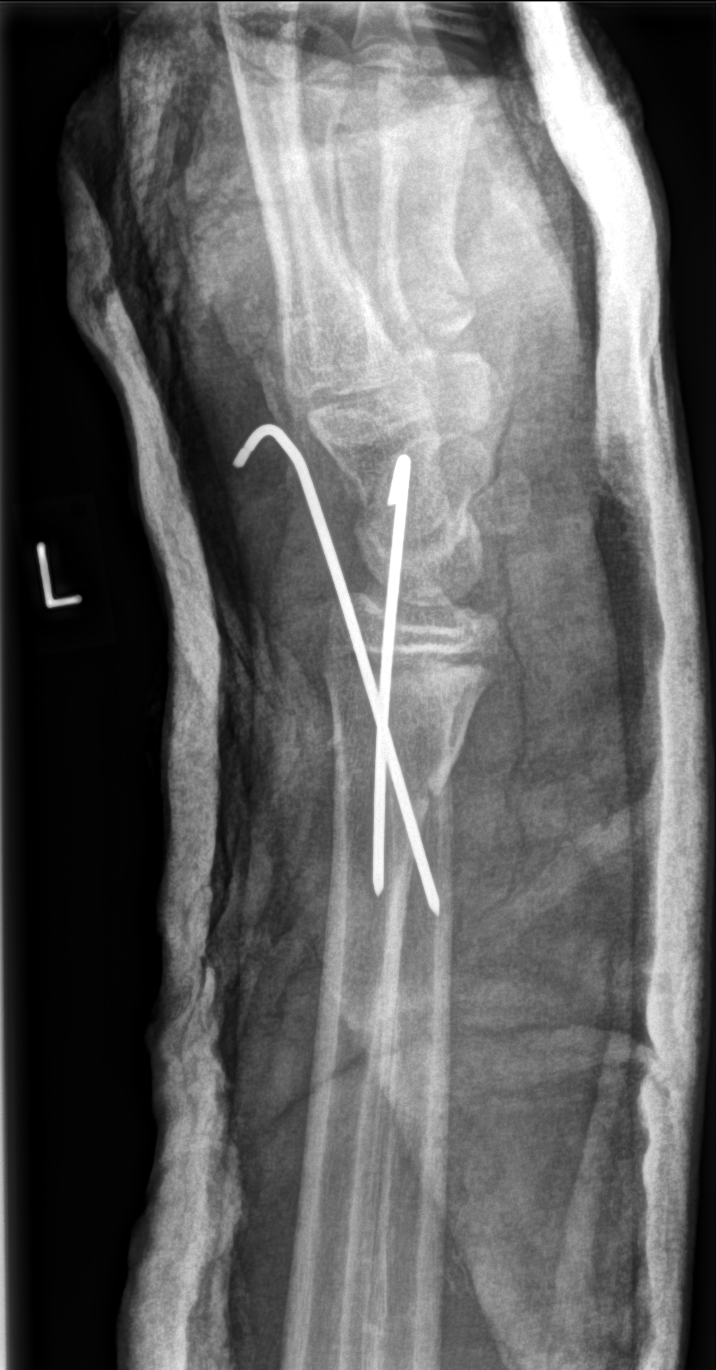
Left wrist X-ray, lateral view, pediatric patient (male, age 13.7), in cast:
Bone fracture = 1 @ (left=320, top=644, right=500, bottom=814)
Metal = 1 @ (left=233, top=421, right=444, bottom=917)